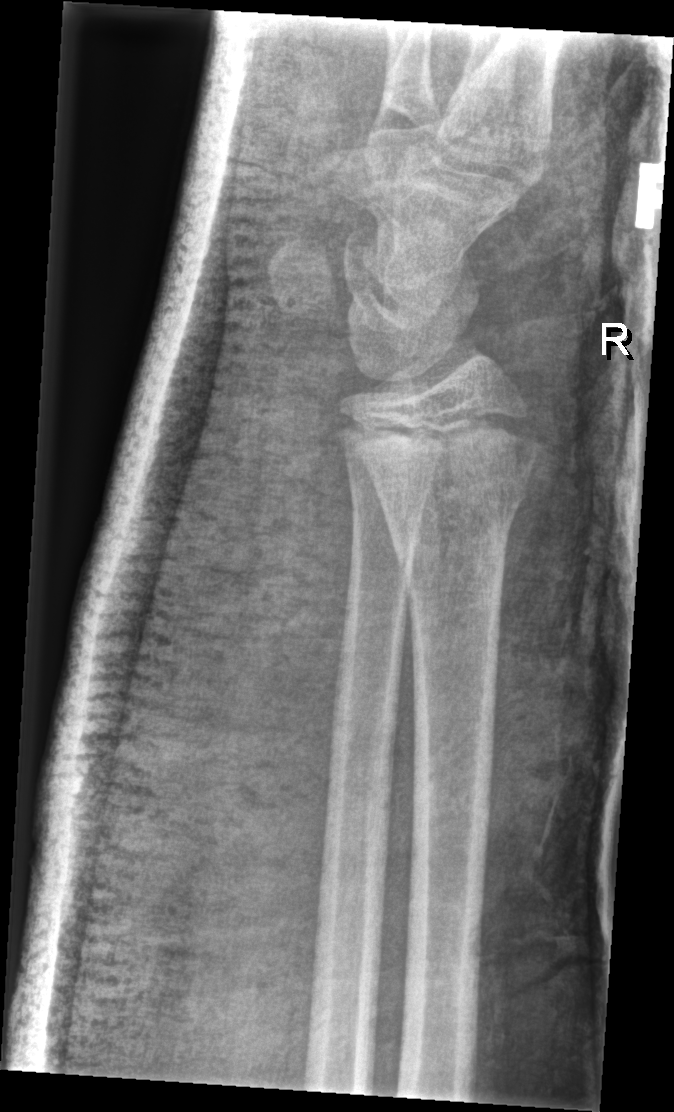
Rt wrist plain film · lat · follow-up study.
Findings: Bone fracture: <386,469>-<533,590>.